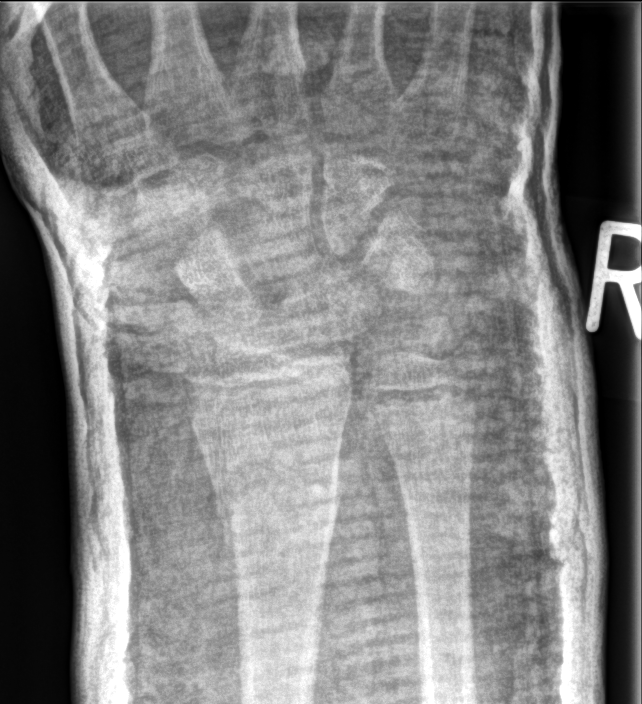
PA projection; R wrist XR; 642x704
Pixel coordinates, top-left origin, xyxy. Bone fracture identified at <366,333>-<490,421> <208,465>-<349,536>.